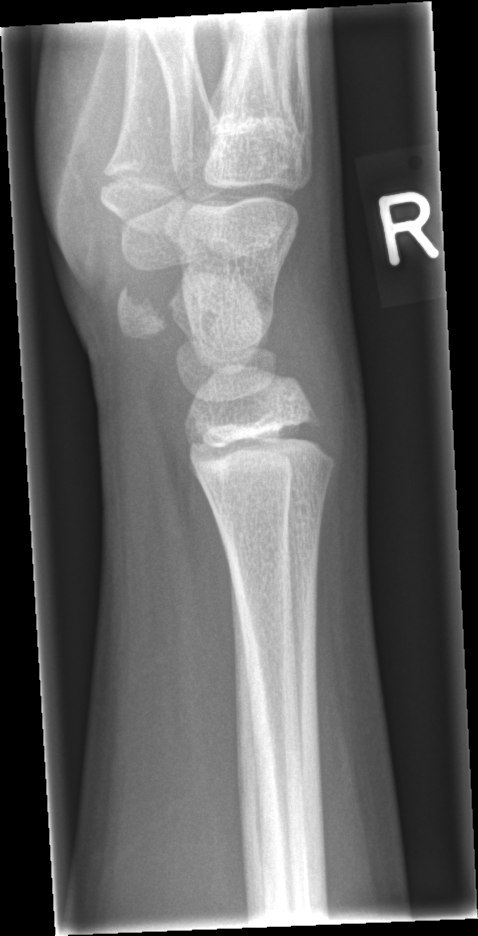

Right wrist plain film, lateral, age 12.1 y, male, 478 x 936 px.
FINDINGS: No fracture bounding box.